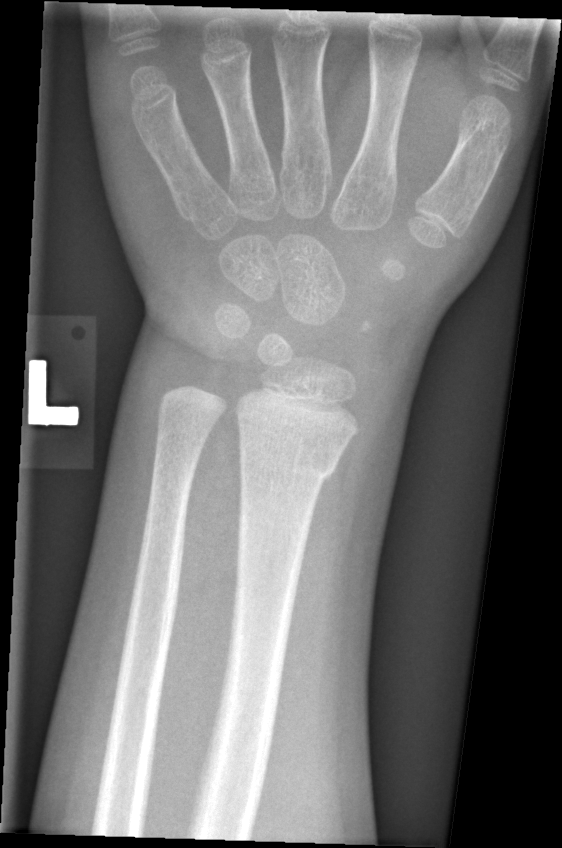

PA projection, left wrist X-ray, age 3.6 y, girl, 80.9 mm image width
AO classification: 23r-M/2.1
Fx: <234,437>-<346,489>